Lt wrist X-ray, lat view, 381 x 770 px —

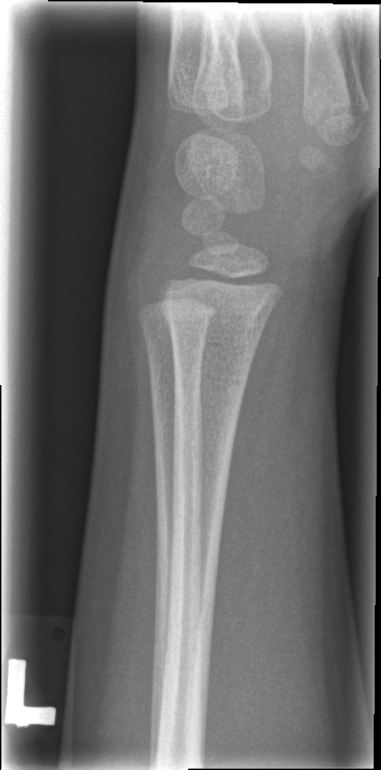 Fracture classified AO/OTA 23r-M/2.1. Bone fracture — <155,288>-<278,348>.